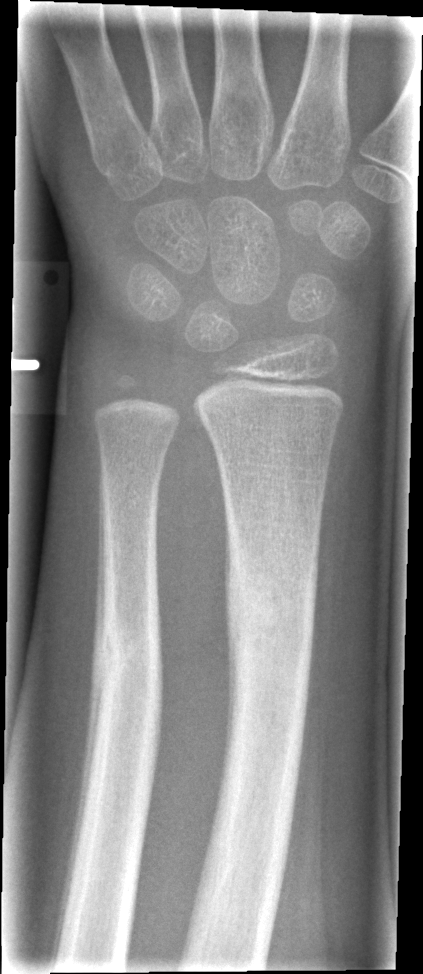

Posteroanterior projection | L wrist radiograph | 5.6y F | follow-up study | image 60.9 mm wide | 423 by 974 pixels.
FINDINGS — Two periosteal new bone at bbox(50, 465, 110, 966) bbox(218, 497, 242, 801). Osteopenia. Bone fracture: bbox(87, 622, 167, 710); bbox(222, 584, 322, 643).